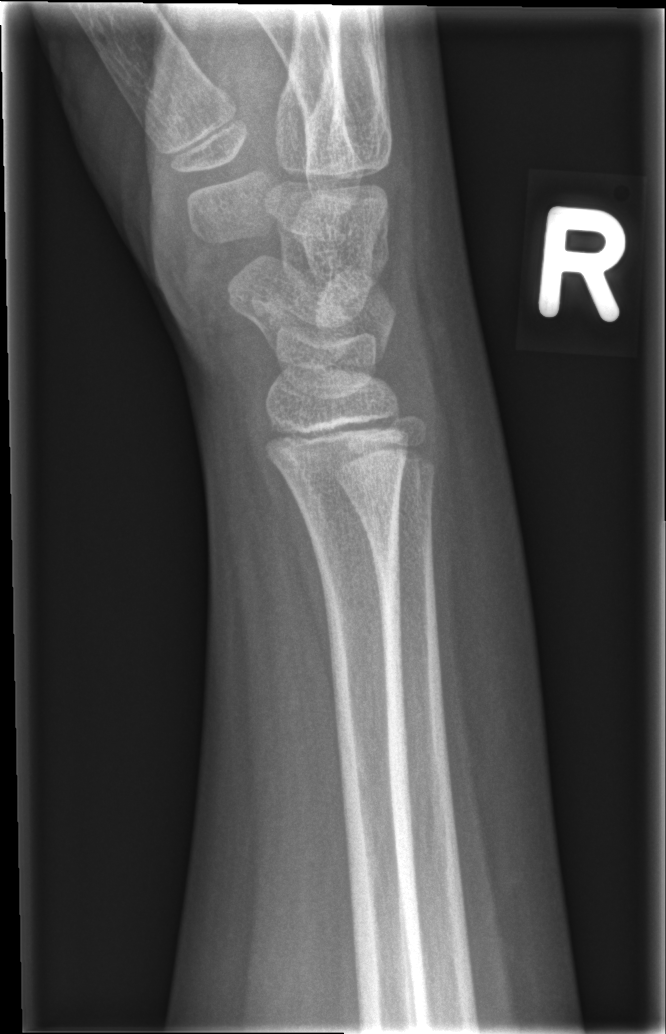 Right pediatric wrist radiograph, lateral view, age 11.3 y, boy, index exam
No fracture labeled.